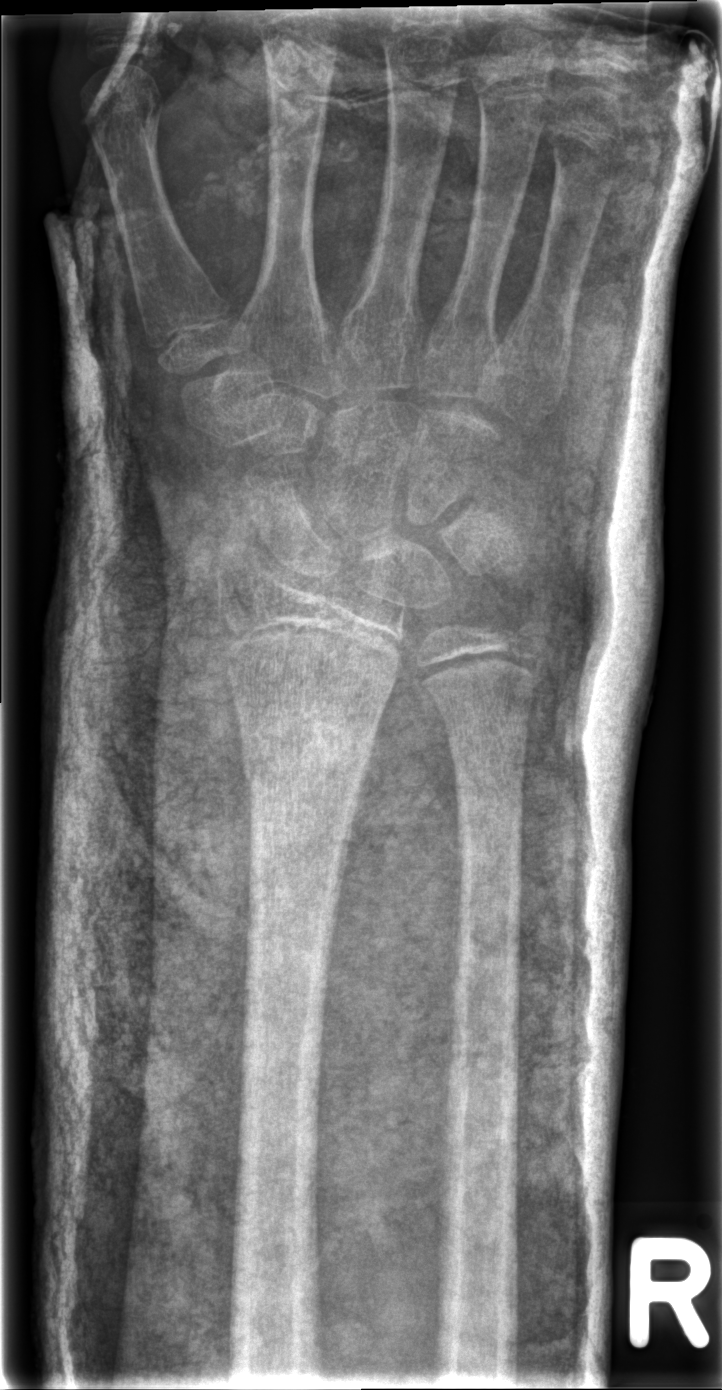 Rt wrist radiograph; AP; 15.7y M; cast in situ; image width 104.0 mm.
AO/OTA = 23r-M/3.1
Fx = [x1=240, y1=712, x2=377, y2=846]